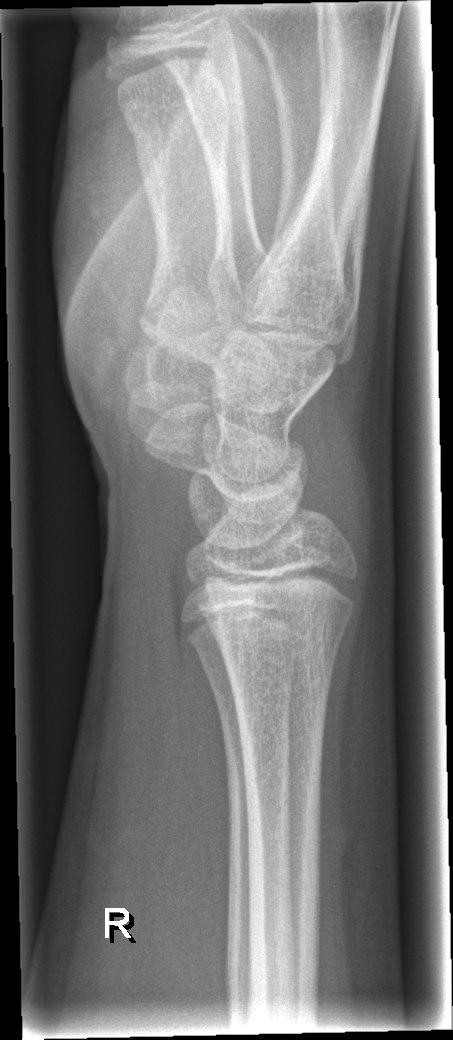 Lateral, Rt wrist radiograph, 65.2 mm image width, 453 x 1040 px —
Fracture: none labeled